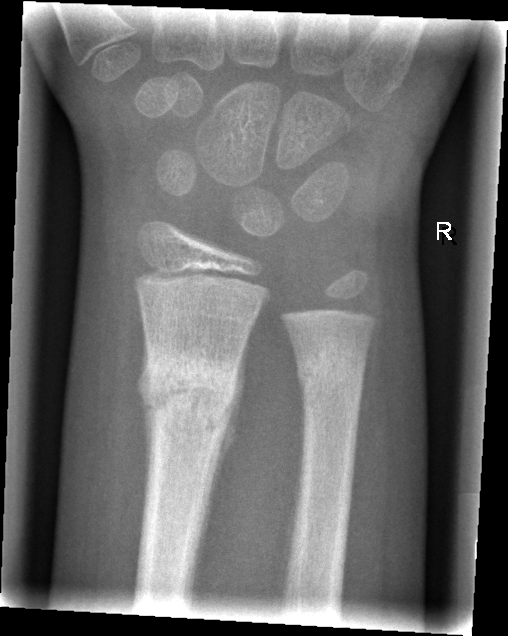

Right wrist X-ray, PA, follow-up:
AO code = 23r-M/3.1; 23u-M/2.1
bone fracture = (132, 347, 241, 446); (293, 339, 366, 405)
osteopenia = present